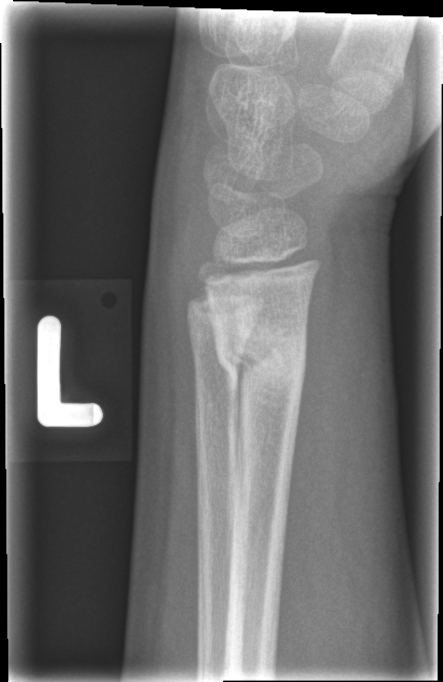 Left wrist X-ray, lat view, follow-up study.
Two Fx at (left=211, top=308, right=310, bottom=410); (left=184, top=306, right=261, bottom=368).